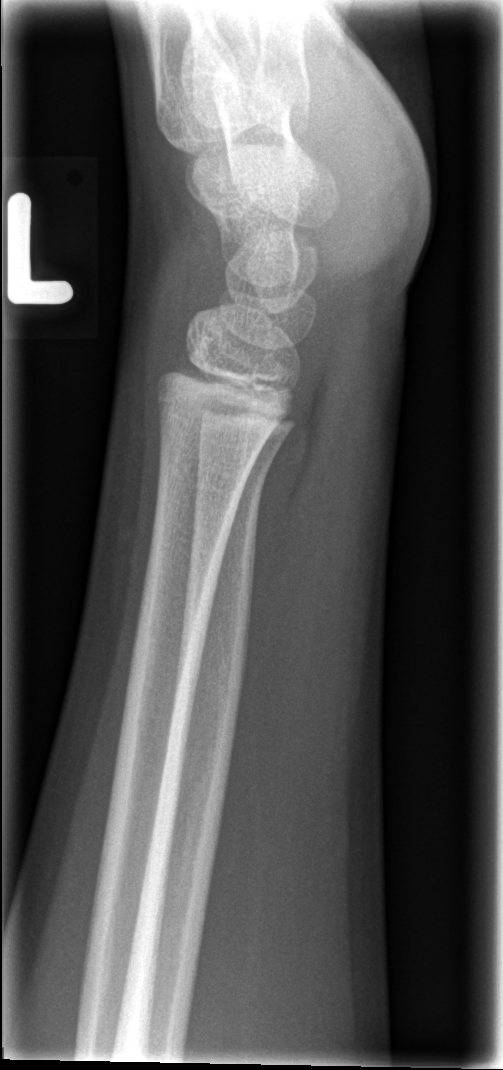

Left wrist radiograph, lat, 9.2-year-old boy, presentation radiograph, Siemens
• No fracture annotation.